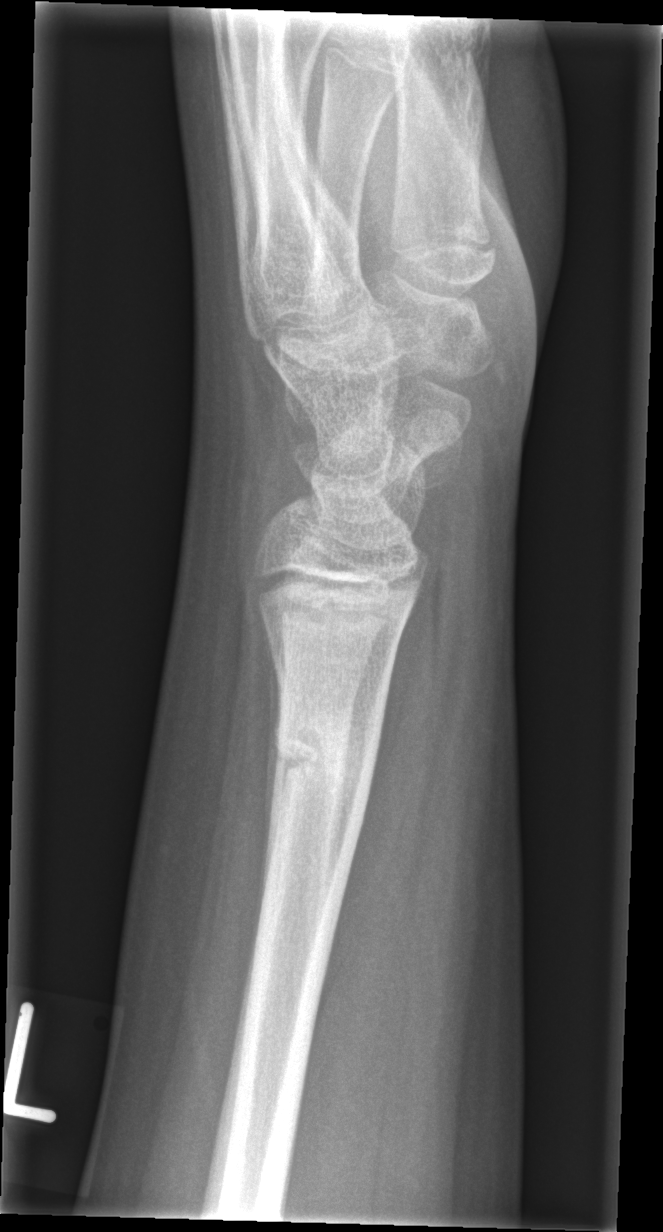
Lat · left wrist XR.
* Pixel coordinates, top-left origin, xyxy.
* Periosteal thickening — bbox(264, 646, 282, 896).
* Osteopenic.
* Bone fracture identified at bbox(269, 720, 384, 810).